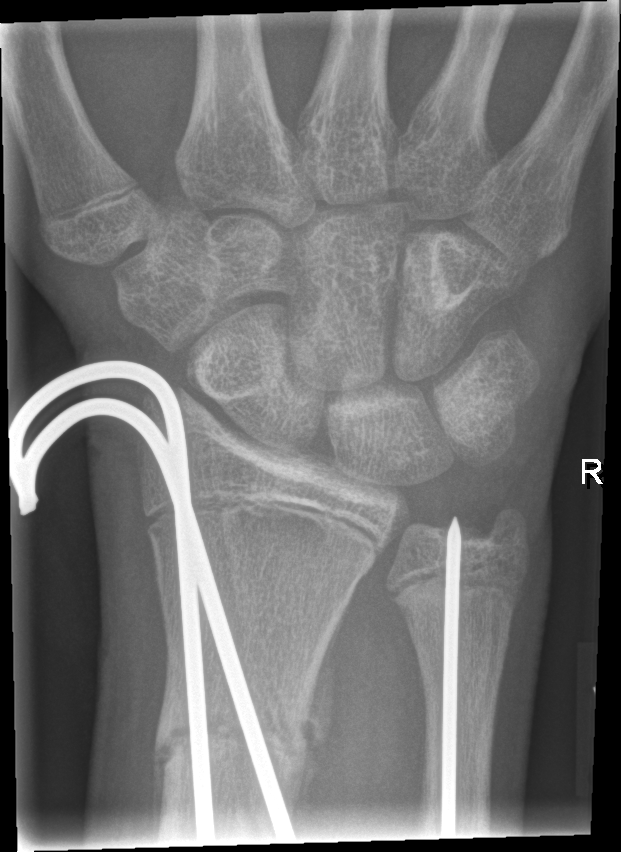

PA projection | R plain radiograph of the wrist | follow-up | image width 89.4 mm | image size 621x852.
Bone fracture — 150,682,316,786. Decreased bone density (osteopenia). AO code 23r-M/3.1. Metallic implants — 3,360,300,841; 439,519,457,833.